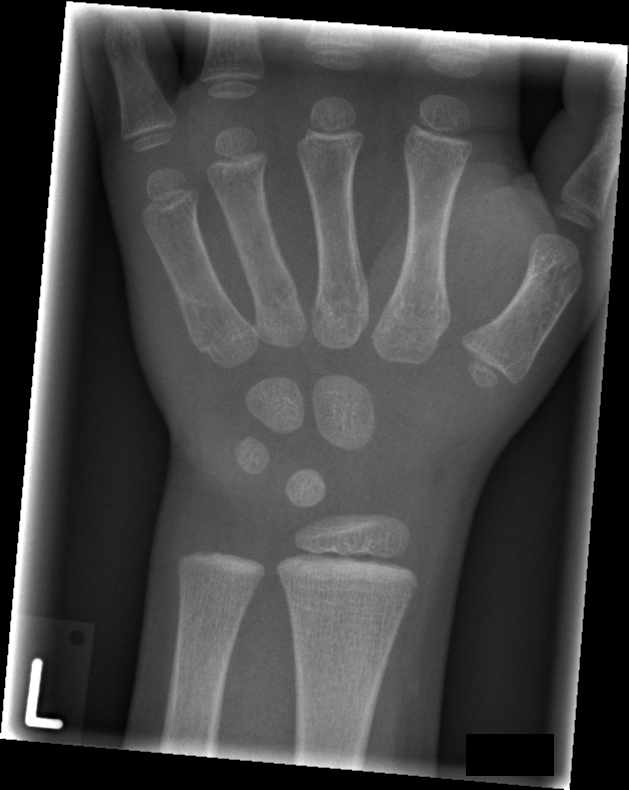 PA/AP projection, left wrist radiograph, index exam
No fracture labeled.